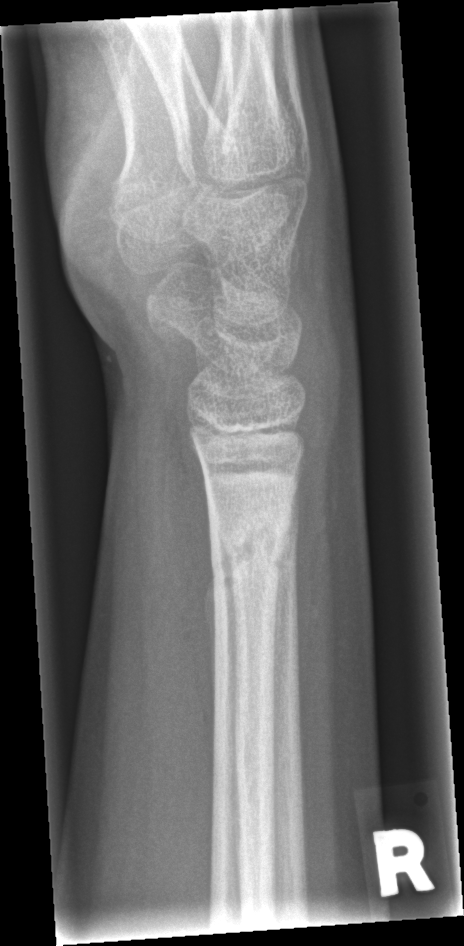 Lateral projection, Rt wrist plain film, pediatric patient (female, age 8.4), follow-up.
AO code = 23-M/3.1
osteopenia = present
periosteal thickening = <203,568>-<218,713>
bone fracture = <205,511>-<294,582>